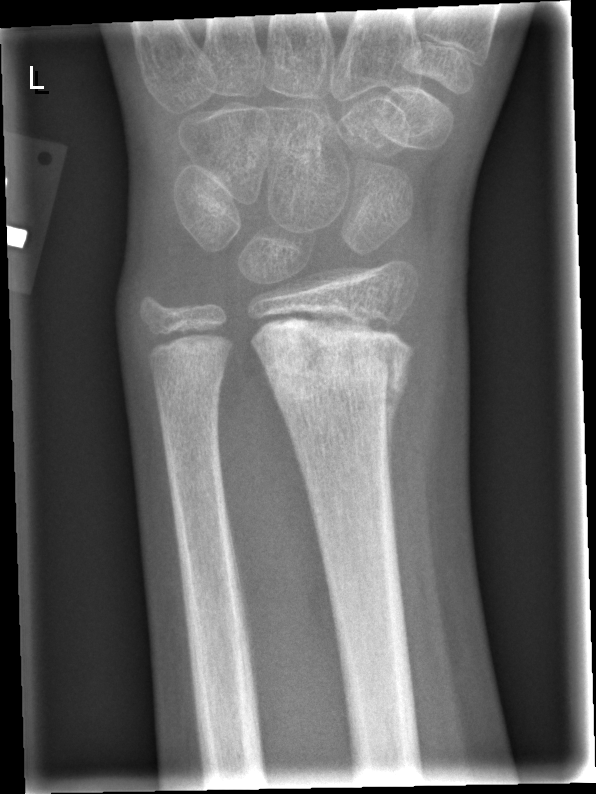
L wrist plain film | posteroanterior view | Siemens
Q: What is the AO/OTA classification?
A: Fracture classified AO/OTA 23r-E/2.1; 23u-M/2.1
Q: Fracture present?
A: Two Fx at 248 313 419 424; 149 357 230 419